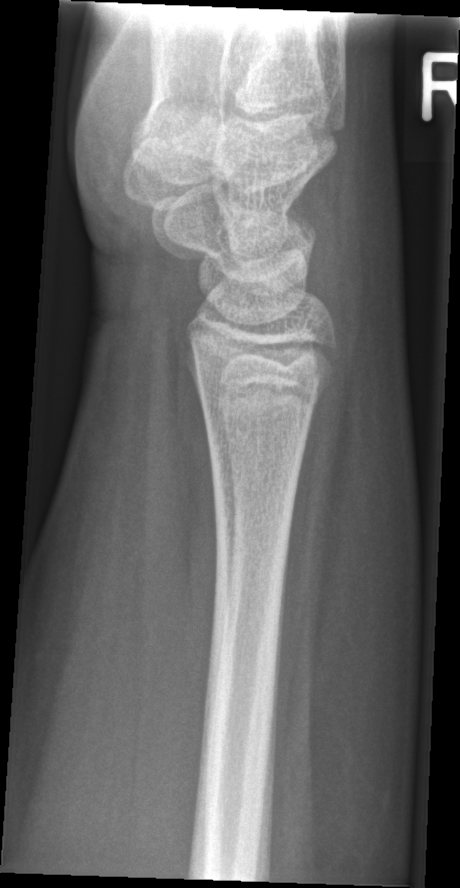

Right wrist radiograph · lat.
* No Fx annotated.